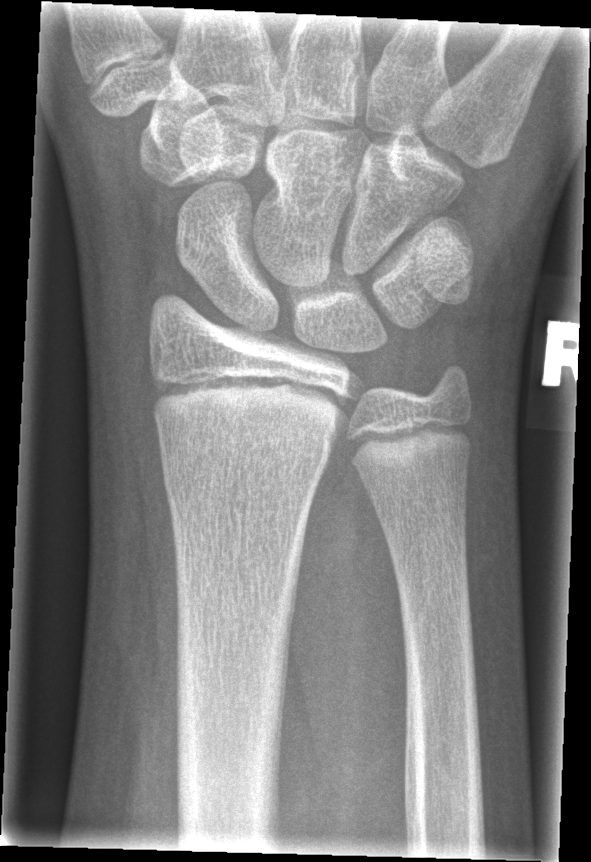

PA; R pediatric wrist radiograph —
AO classification = 23r-M/2.1
Bone fracture = <157,426>-<340,517>